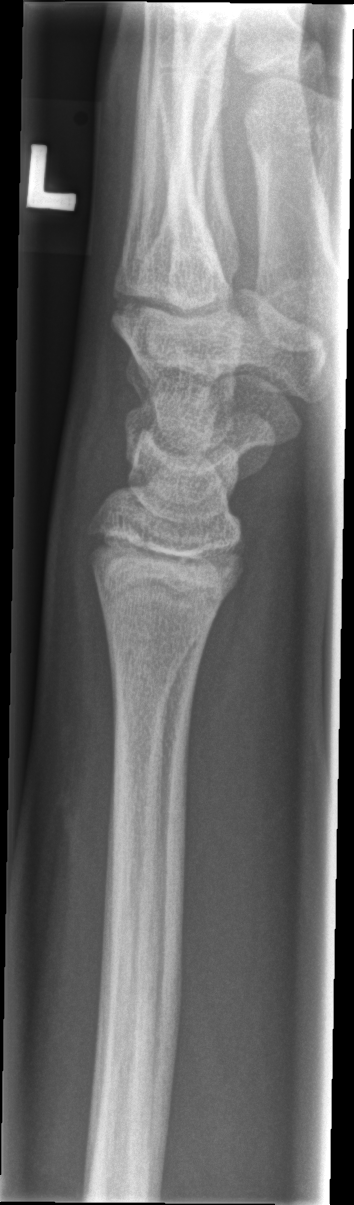
Lateral projection; Lt wrist plain film:
Fx: none.